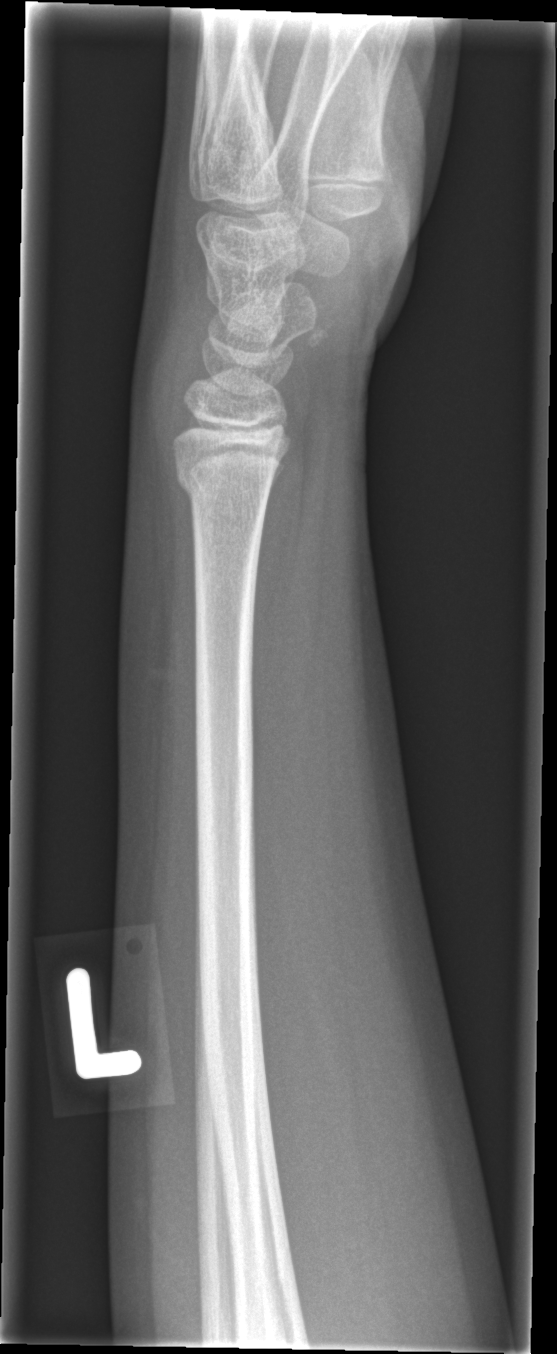 Lateral projection, left wrist X-ray:
Bounding boxes in image-pixel xyxy.
AO code 23r-M/2.1.
Fracture — <171,453>-<279,511>.